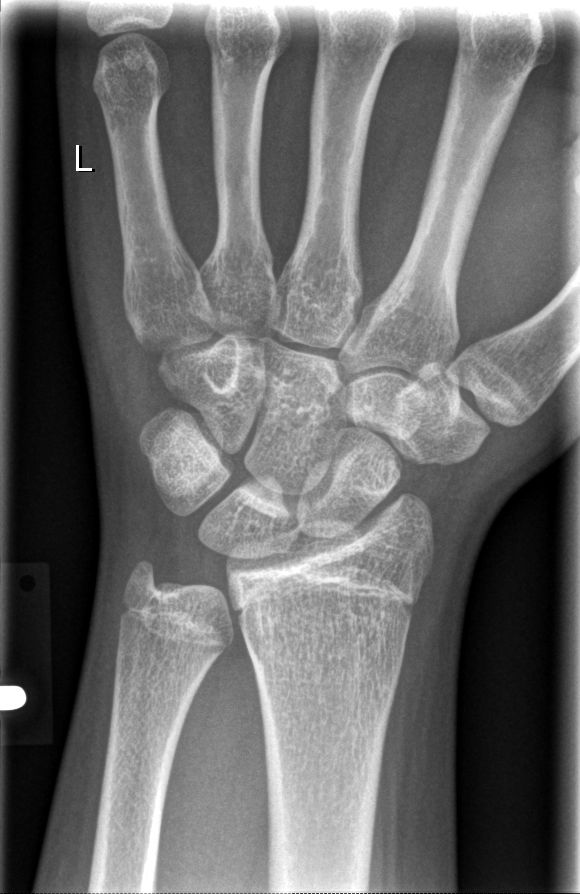
L wrist X-ray | posteroanterior | image size 580x894.
No fracture bounding box.